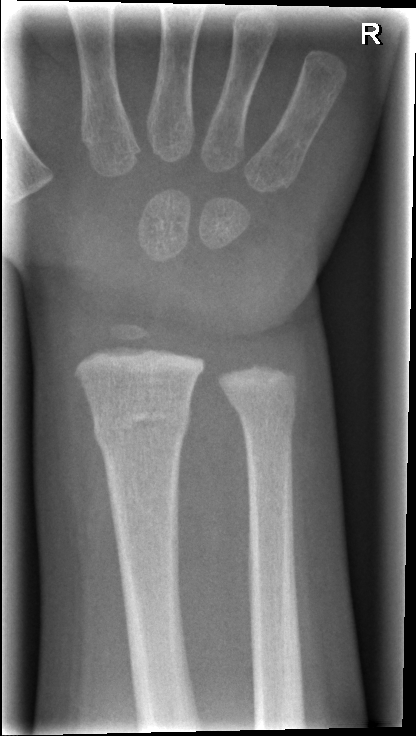
PA projection | R wrist XR | age 2.6 y, male | presentation radiograph:
(pixel coordinates, top-left origin, xyxy)
Fracture = [x1=88, y1=394, x2=195, y2=454], [x1=223, y1=381, x2=301, y2=433]